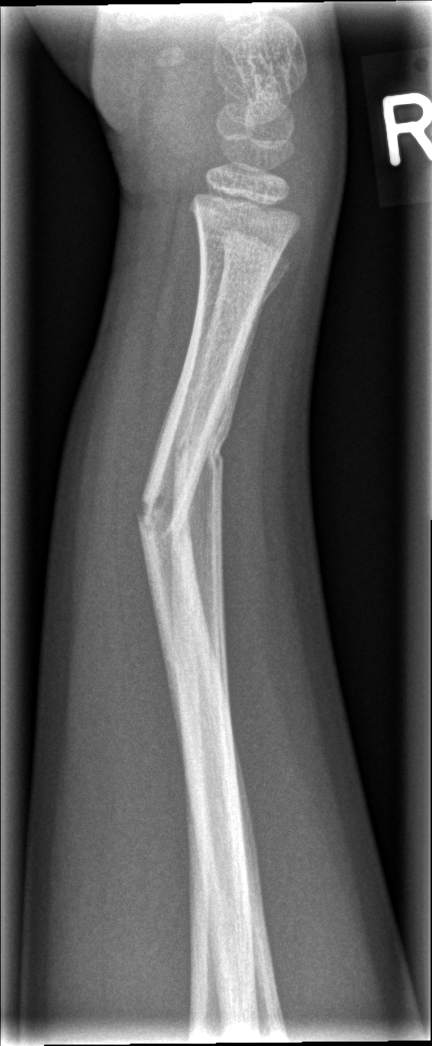

Lat view · R wrist radiograph · pediatric patient (male, age 7.9) · 432x1046 —
AO/OTA = 23-M/3.1; 23u-M/2.1
Fx = [168, 408, 237, 484]; [132, 479, 197, 557]; [216, 271, 281, 323]